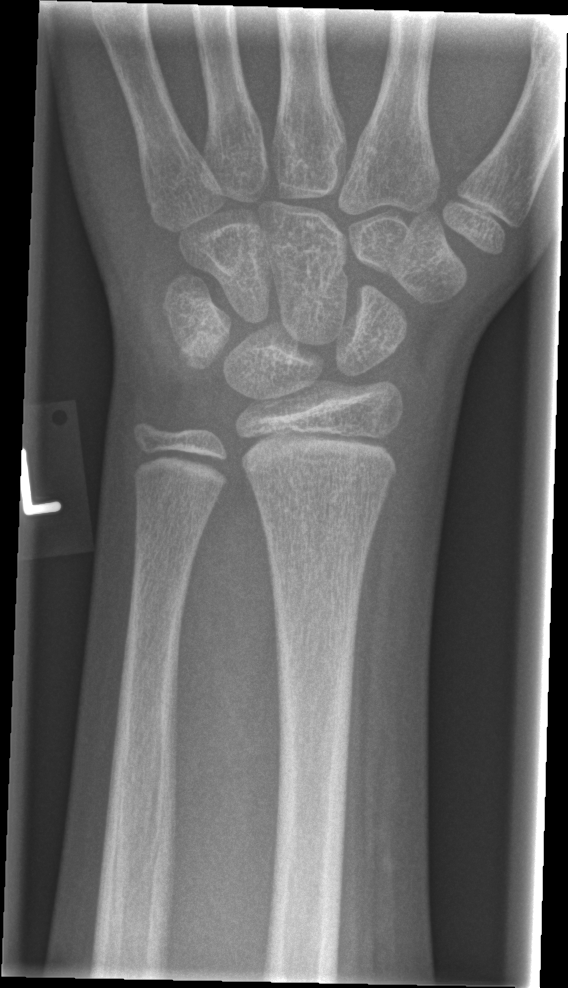

L pediatric wrist radiograph · AP view —
fracture: none labeled